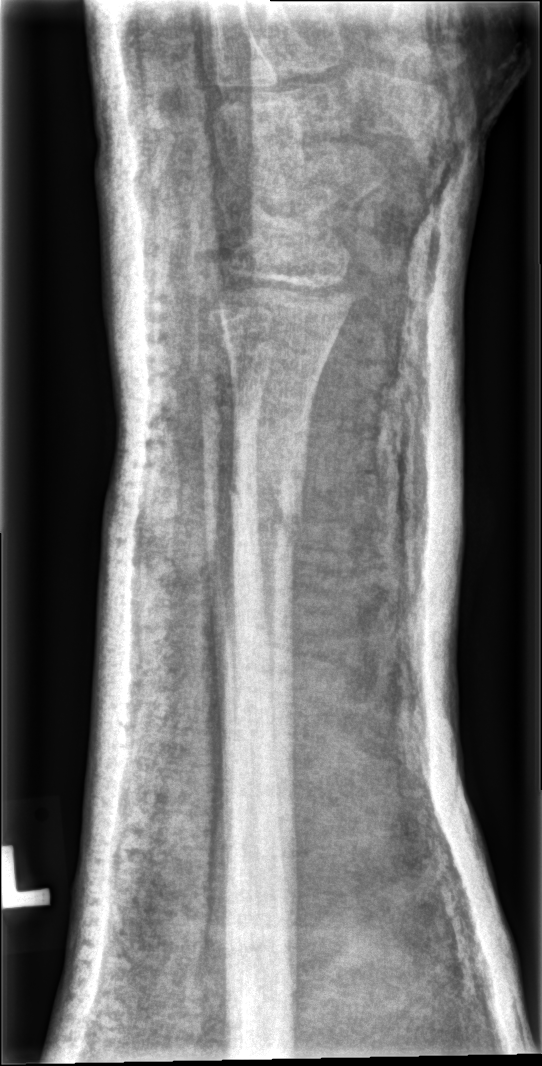 Left wrist plain film | lateral | 11.1y M | cast in situ | 78.0 mm image width
Findings: (bounding boxes in image-pixel xyxy) Fx — [223, 472, 308, 557].